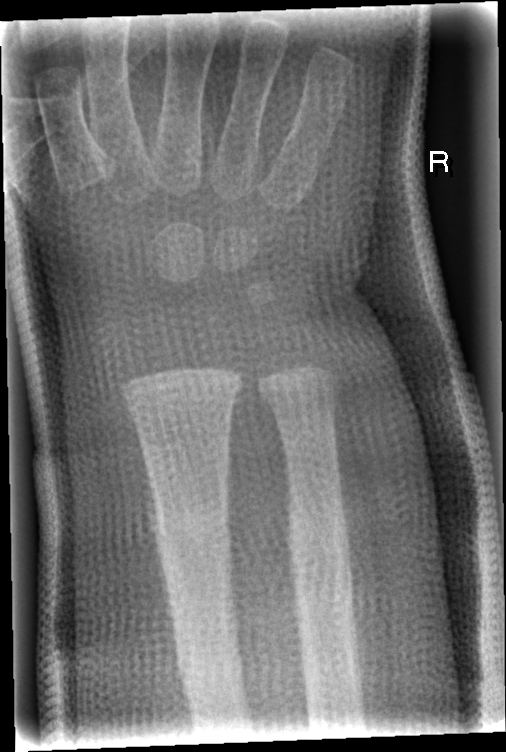

Frontal, right wrist pediatric wrist radiograph, subsequent exam, Siemens:
Bounding boxes in image-pixel xyxy.
Fracture: <146,495>-<236,569>; <284,501>-<357,576>.
Fracture classified AO/OTA 23-M/2.1.